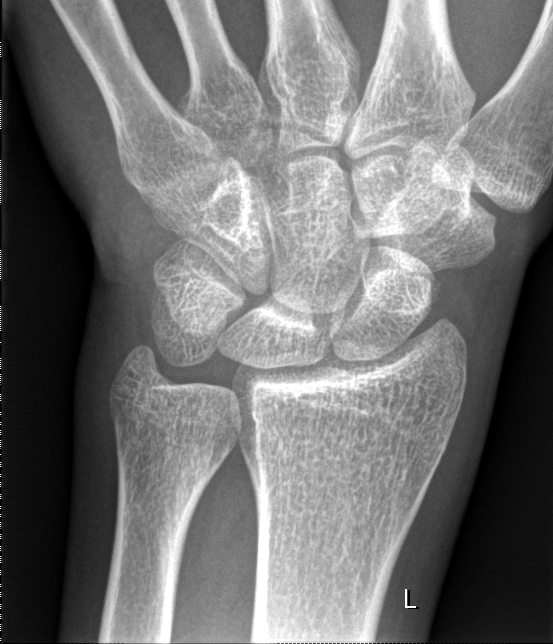

AP projection | L wrist radiograph | image size 553x644:
• No Fx annotated.